AP · left wrist XR · 11.5y M · 736 by 1186 pixels: 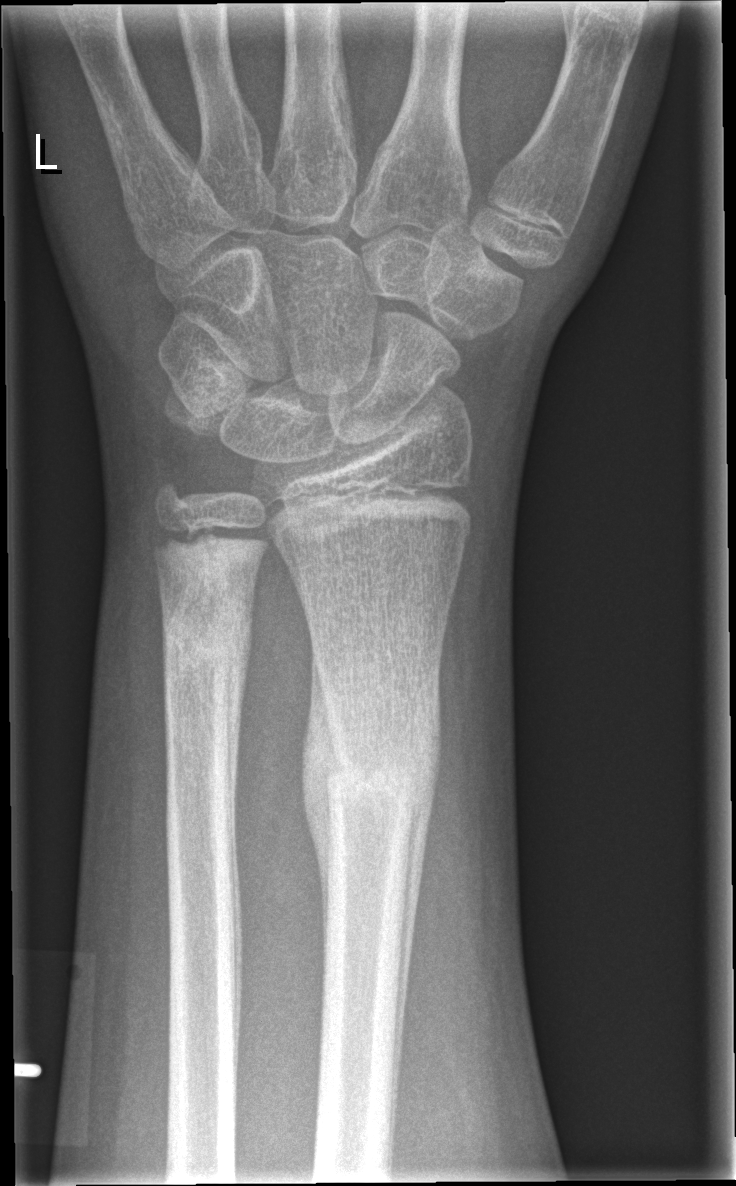

(boxes as x1,y1,x2,y2 (top-left / bottom-right, pixel units))
bone fracture: <321,714>-<445,829>; <158,599>-<254,685>
periosteal reaction: 3 @ <387,679>-<442,1178>; <301,637>-<351,996>; <223,664>-<244,1089>